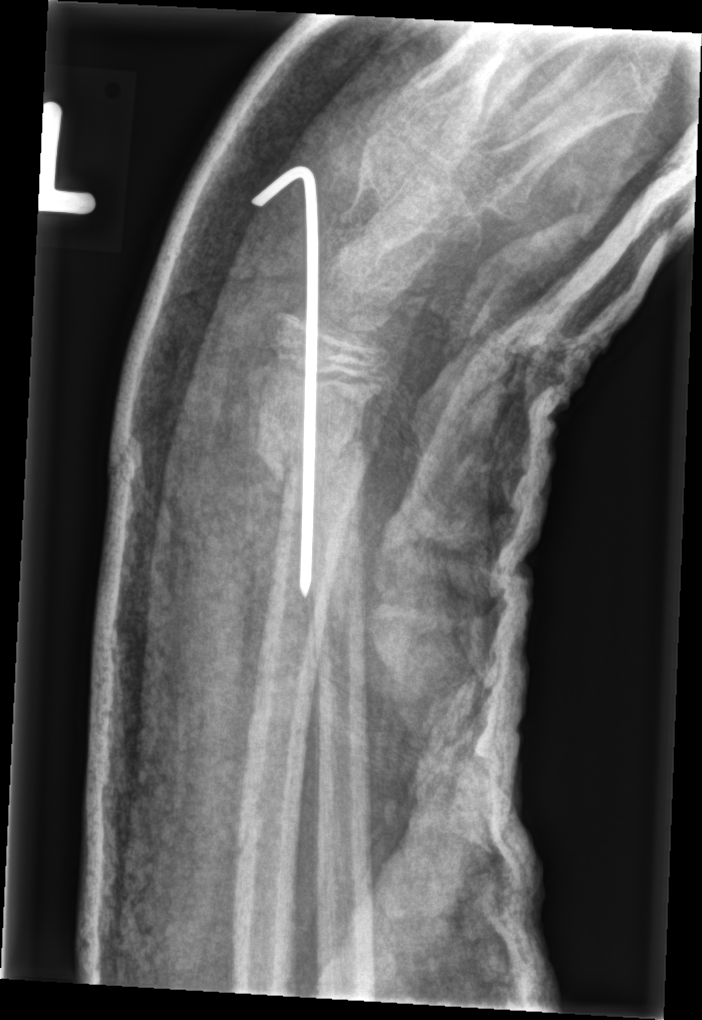
Lat view; L wrist XR; age 8.9 y, female; follow-up; image 101.1 mm wide; 702 x 1020 px —
One Fx at 250,424,379,496.
Metal identified at 243,165,323,599.